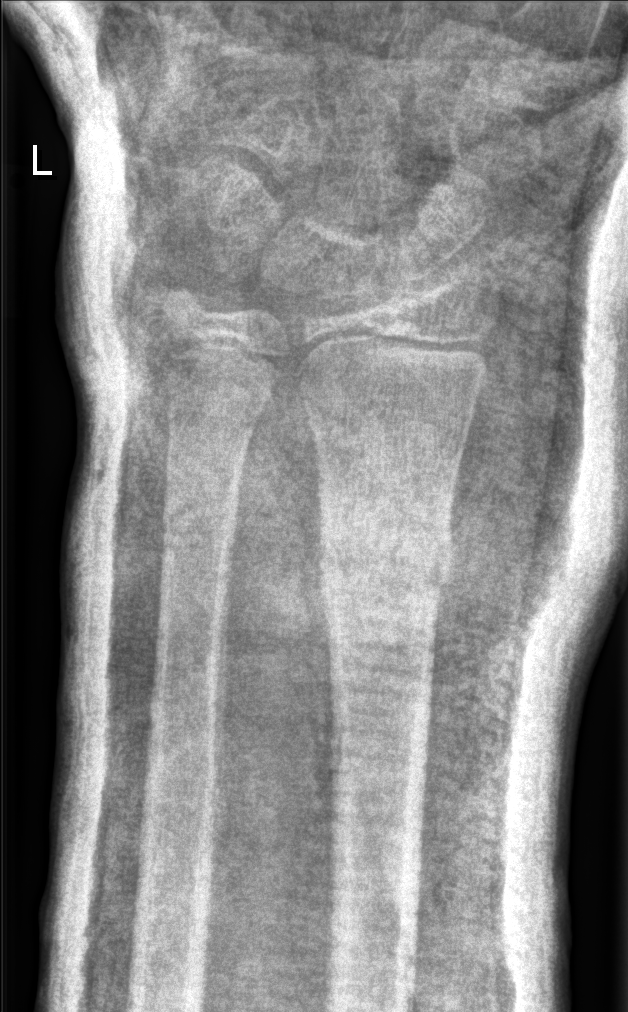 Frontal · left plain radiograph of the wrist · imaged through cast
Q: Any fracture seen?
A: Fracture: <314,511>-<458,627>, <155,490>-<244,565>
Q: AO code?
A: AO code 23-M/3.1